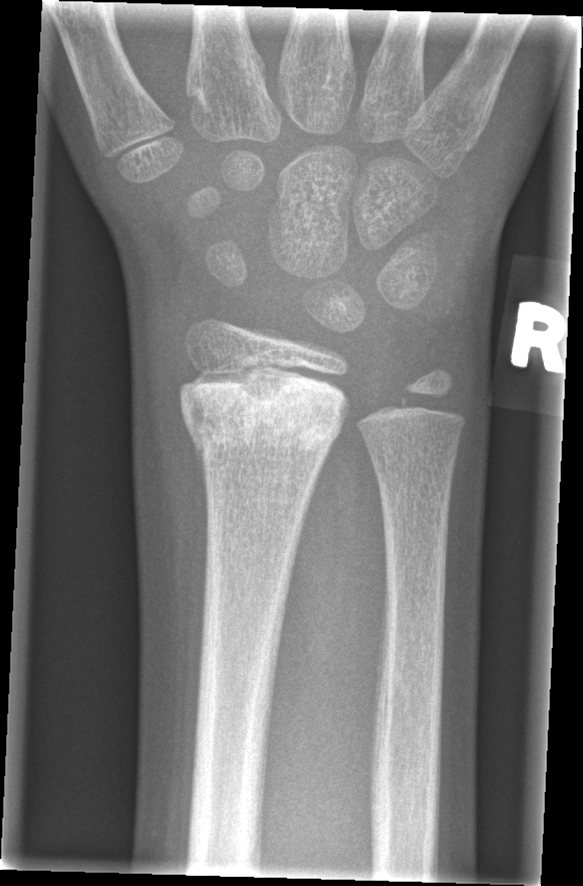

Posteroanterior; R wrist X-ray; 583x886 —
• Decreased bone density (osteopenia).
• AO/OTA classification: 23r-E/2.1.
• Fracture: (175, 370, 350, 477).